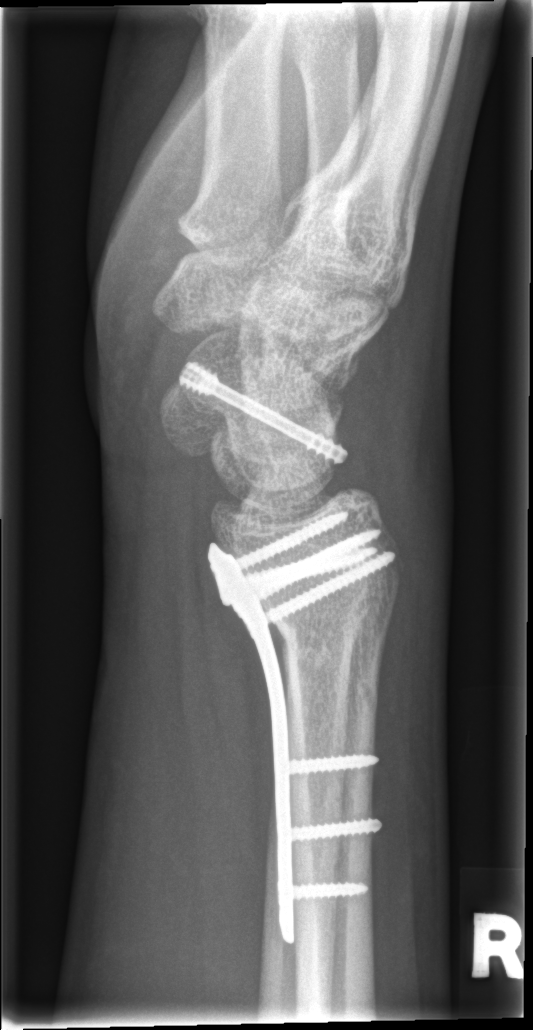

Lat view | right wrist plain radiograph of the wrist | pediatric patient (male, age 16.5) | follow-up study | detector: Siemens | 533 x 1030 px
- Metallic implant identified at <210,499>-<408,950>; <175,353>-<359,472>.
- Fx identified at <217,506>-<402,635>.